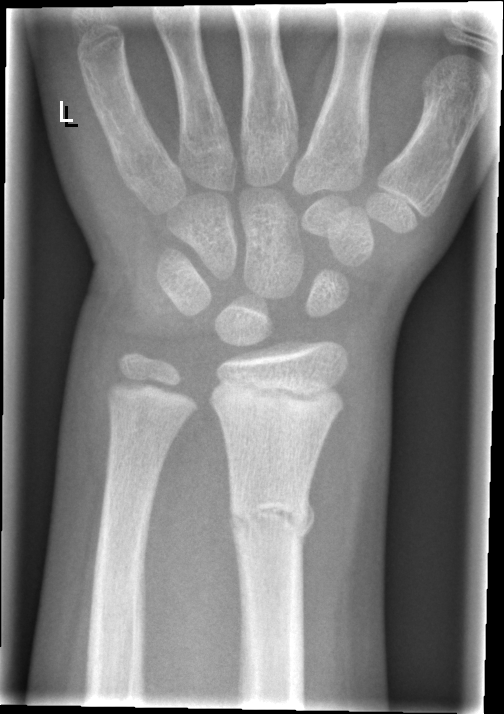
Left wrist X-ray; PA view; initial study:
  # boxes as x1,y1,x2,y2 (top-left / bottom-right, pixel units)
  fracture: 1 @ bbox(226, 496, 316, 547)
  ao: 23r-M/3.1; 23u-E/7